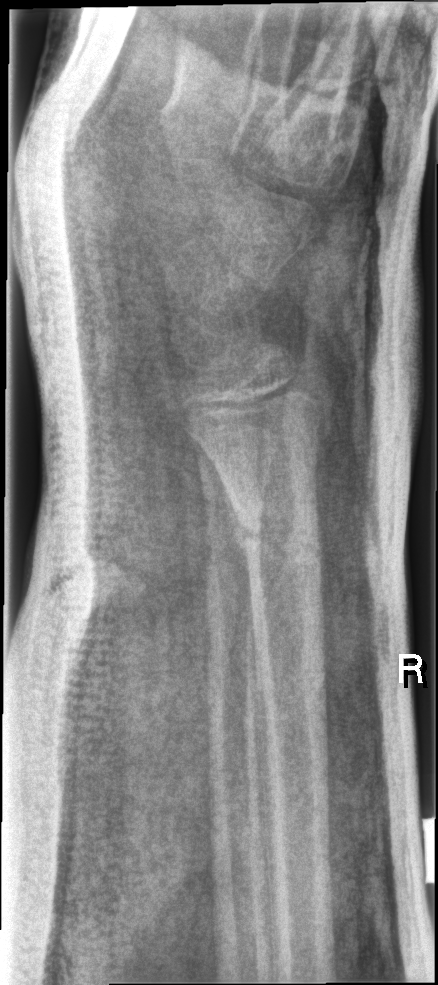

Right pediatric wrist radiograph, lateral, 438x985 —
(boxes as x1,y1,x2,y2 (top-left / bottom-right, pixel units))
Q: AO code?
A: Fracture classified AO/OTA 23r-M/3.1
Q: Any fracture seen?
A: Bone fracture identified at (left=225, top=492, right=324, bottom=585)